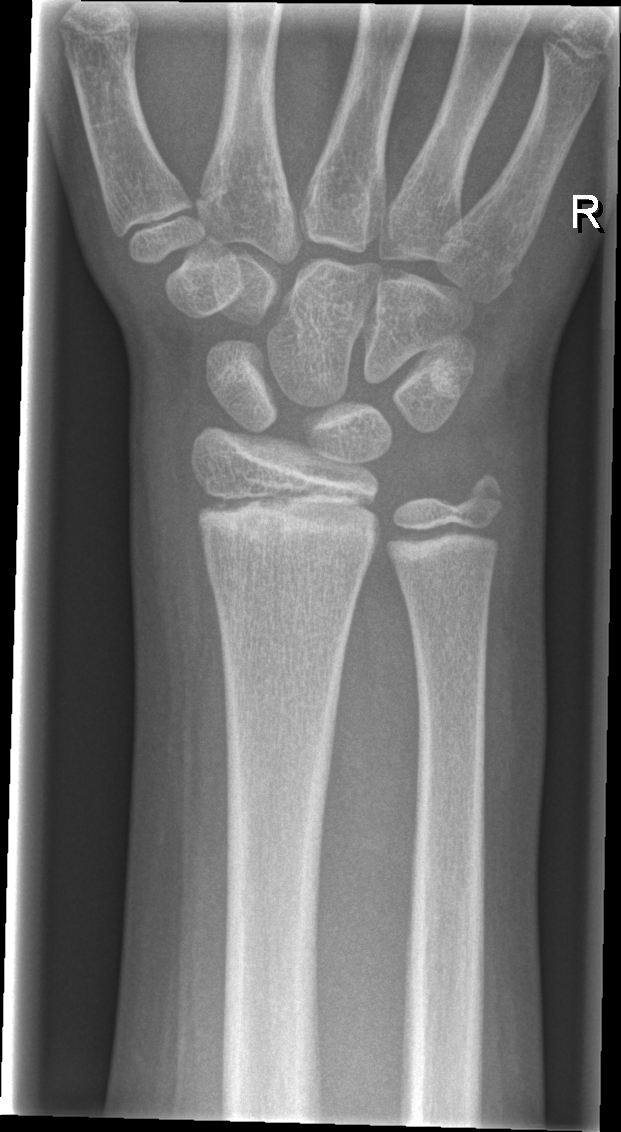

Posteroanterior projection | right pediatric wrist radiograph | boy, 10.6 yo —
AO/OTA: 23r-E/1; 23u-E/7
fracture: 2 @ (left=198, top=484, right=383, bottom=541); (left=456, top=467, right=511, bottom=527)